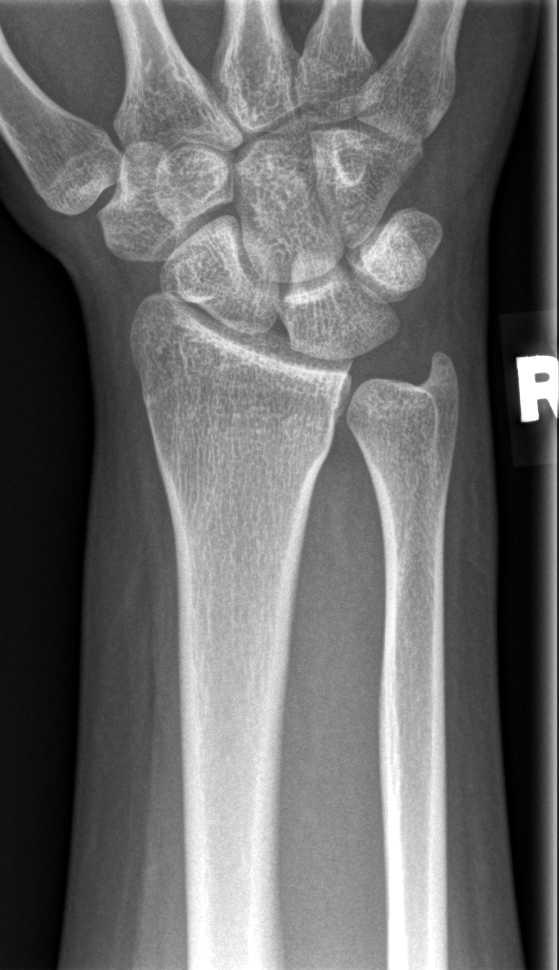 Right wrist plain radiograph of the wrist; PA/AP projection.
No fracture bounding box.